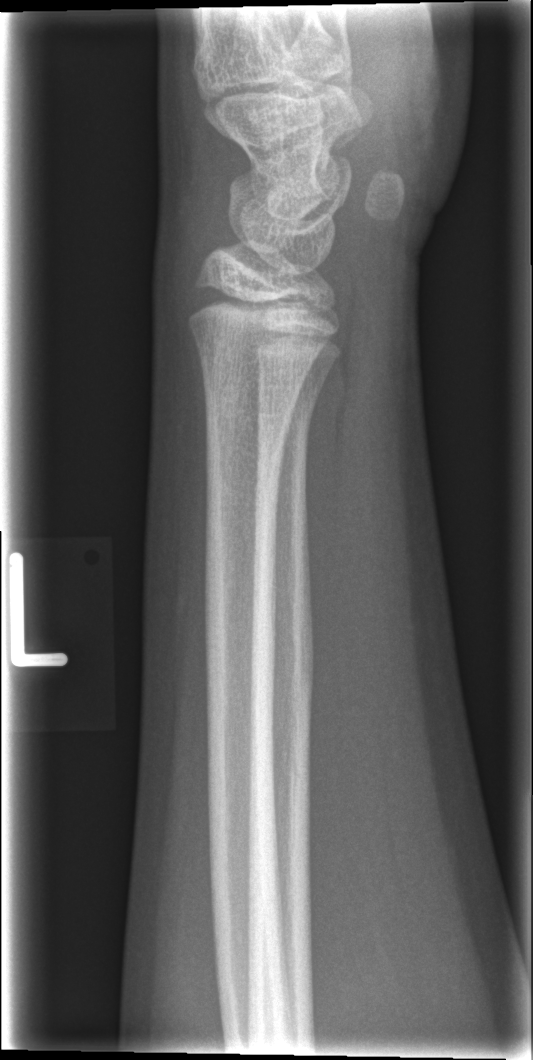
Lt wrist XR · lateral projection · girl, 10.8 yo · diagnosis uncertain · 533 by 1060 pixels —
No fracture labeled.